Frontal view, right wrist X-ray, pediatric patient (male, age 14.1), acquired on Siemens

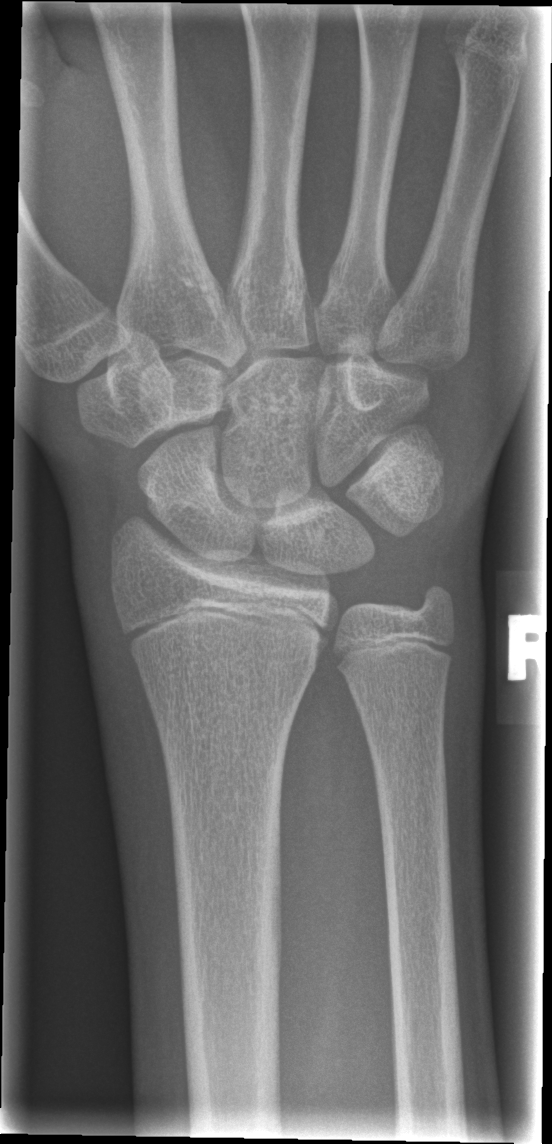 - Fracture: none labeled.